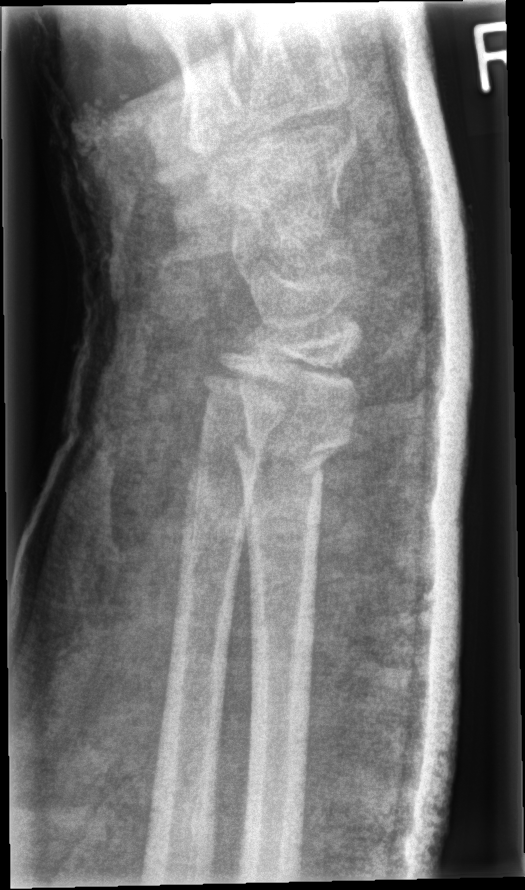
Rt wrist plain film · lateral view · female, 8 yo · detector: Siemens.
Q: What is the AO/OTA classification?
A: AO code 23r-M/3.1; 23u-M/2.1
Q: Any fracture seen?
A: Fracture identified at 232,415,356,490; 188,413,285,465